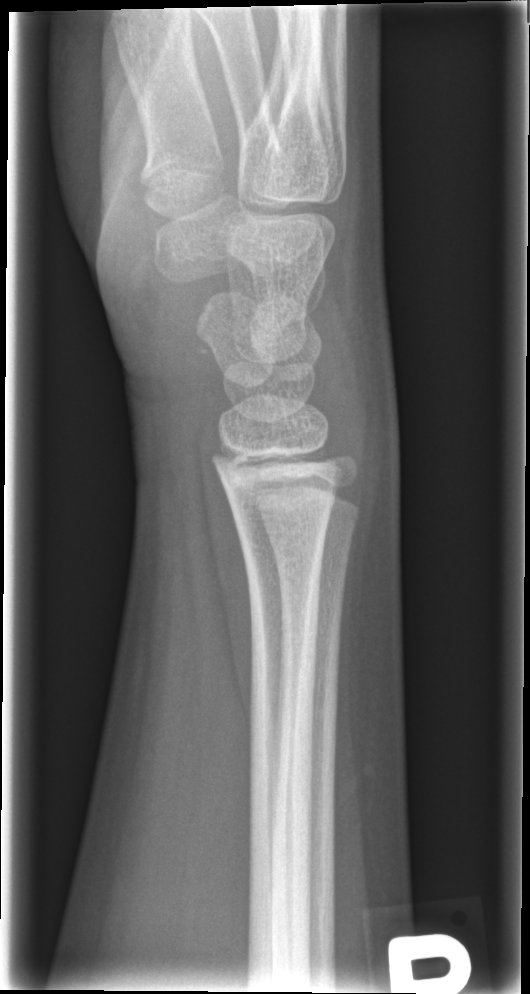

Lat; right wrist plain film:
Fracture: none labeled.